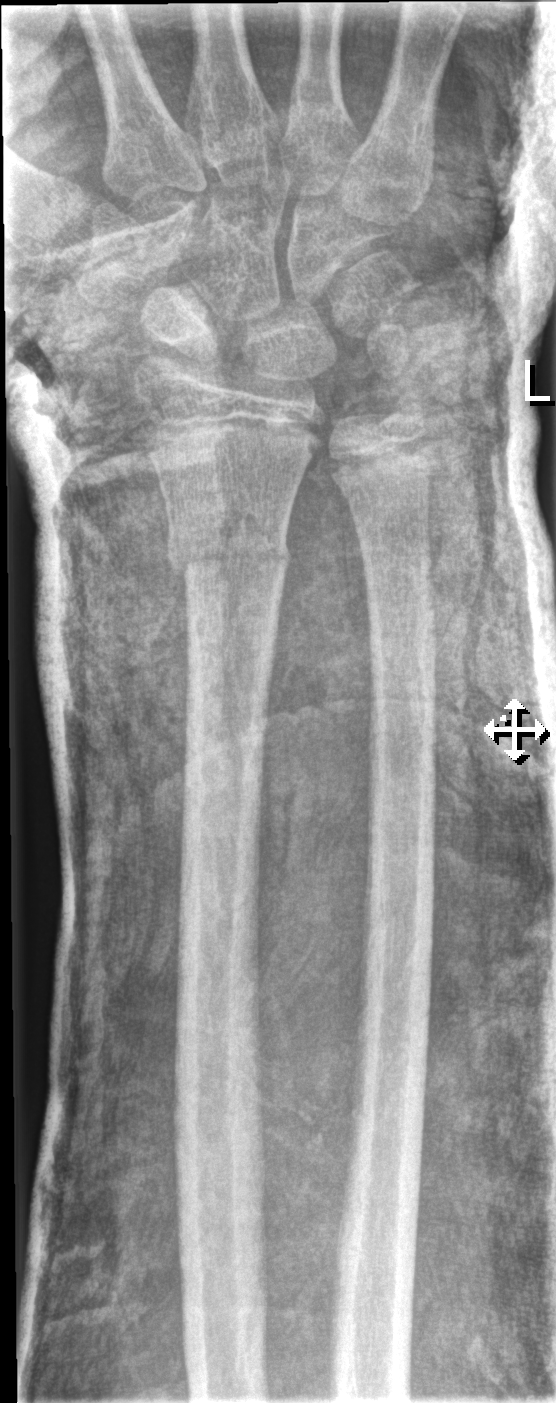

Left wrist XR | AP view | follow-up study
FINDINGS: (boxes as x1,y1,x2,y2 (top-left / bottom-right, pixel units)) Bone fracture identified at [x1=160, y1=510, x2=297, y2=586].